R wrist XR | posteroanterior projection | detector: Siemens.

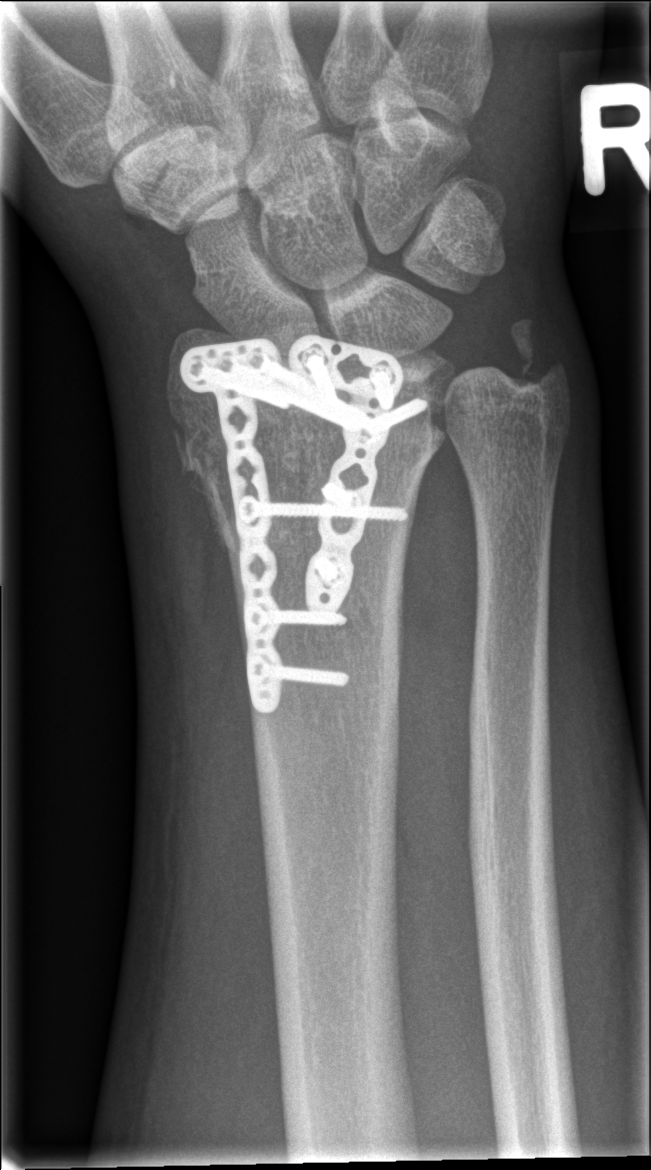 {
  "_coords": "boxes as x1,y1,x2,y2 (top-left / bottom-right, pixel units)",
  "metal": "1 @ bbox(180, 336, 430, 716)",
  "fracture": "bbox(164, 383, 346, 542), bbox(500, 307, 574, 404)"
}